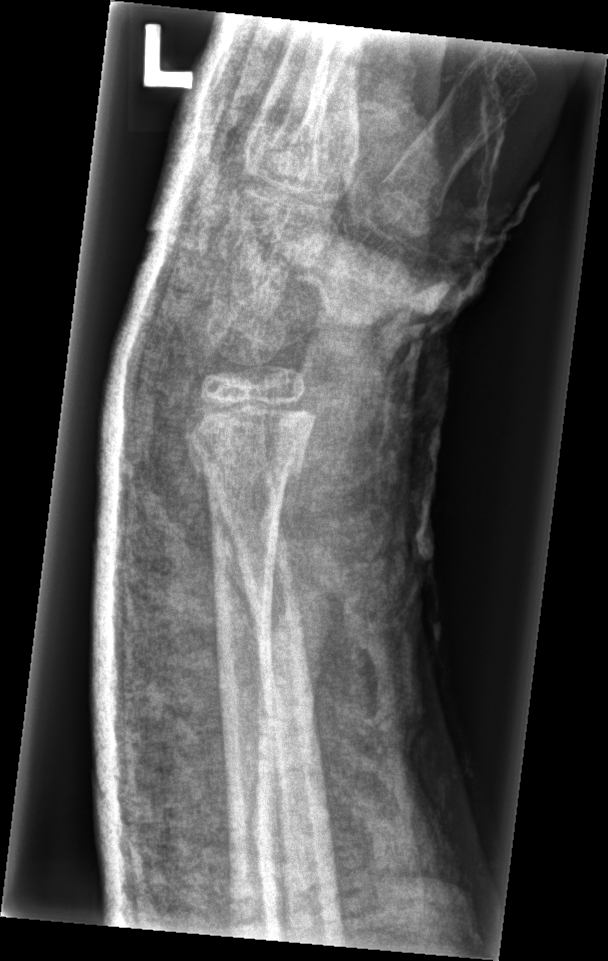

Lateral projection · left plain radiograph of the wrist · imaged through cast —
- Bone fracture identified at 188 443 309 502.